Lat view, right wrist XR, index exam, 91.2 mm image width:
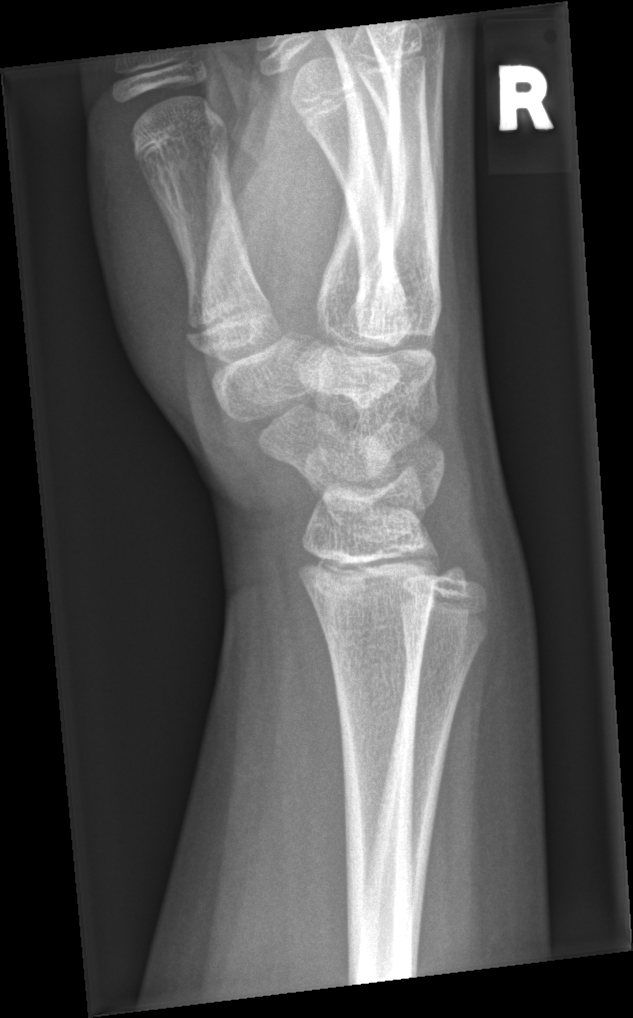
No fracture labeled.